Lat view | R plain radiograph of the wrist | index exam | 573 by 822 pixels: 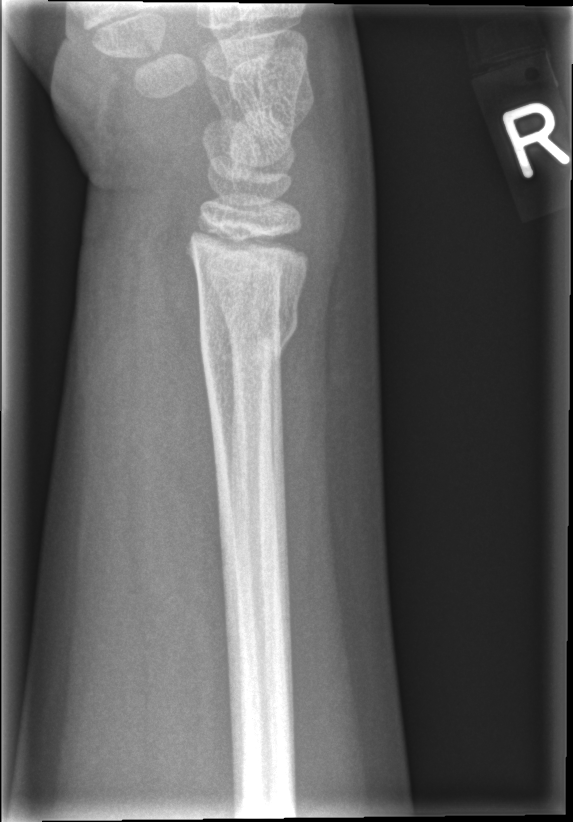

{"ao": "23r-M/2.1", "fracture": "1 @ (left=194, top=296, right=300, bottom=375)"}